Left pediatric wrist radiograph | posteroanterior | presentation radiograph | acquired on Siemens | 539 x 716 px —

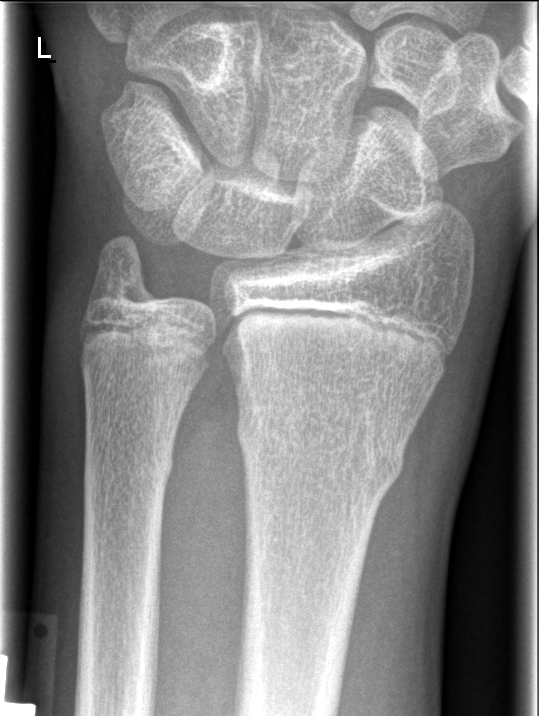
Fx: 233 403 408 499
  82 448 174 495
AO code: 23-M/2.1